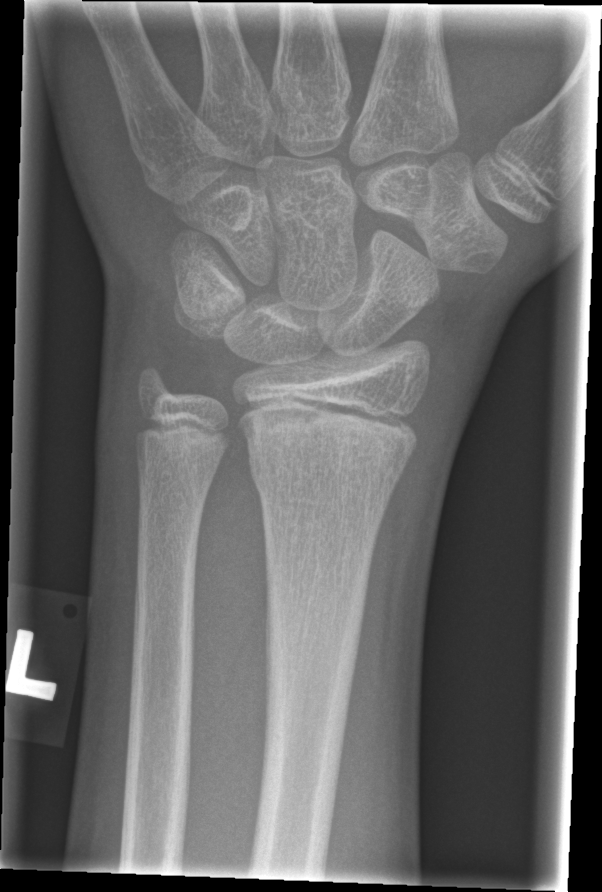
Left wrist X-ray · PA view · age 14.2 y, male · detector: Siemens · 602x892
(boxes as x1,y1,x2,y2 (top-left / bottom-right, pixel units))
Bone fracture = 1 @ [246, 447, 405, 503]